Left pediatric wrist radiograph · lateral projection · 9.5-year-old male: 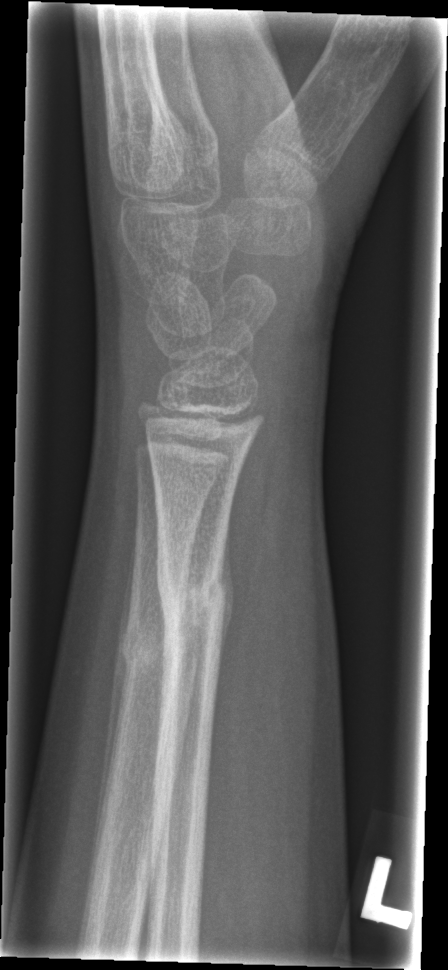 * Reduced bone mineral density.
* Periosteal thickening identified at bbox(94, 526, 140, 858) bbox(218, 510, 235, 681).
* Two fractures at bbox(147, 574, 238, 667), bbox(107, 613, 213, 677).
* AO/OTA classification: 23-M/3.1.